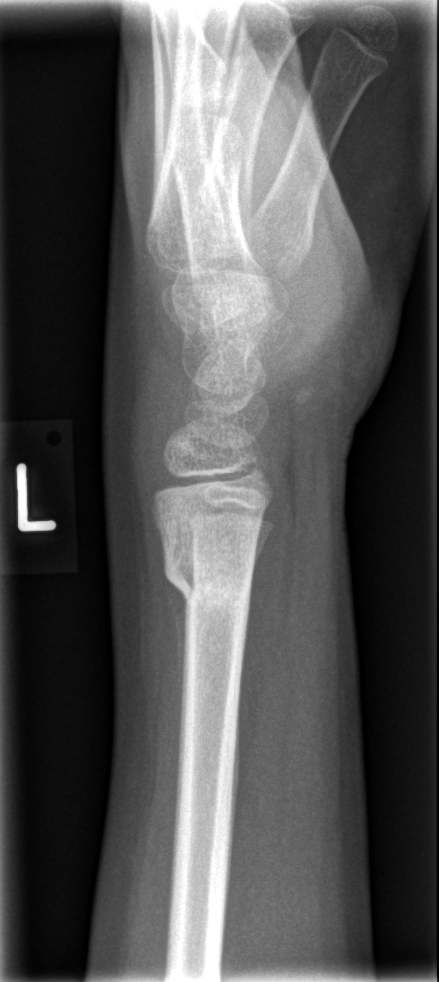
Left wrist plain film | lateral projection | pediatric patient (male, age 9.4) | detector: Siemens
fracture: (left=162, top=545, right=256, bottom=627)